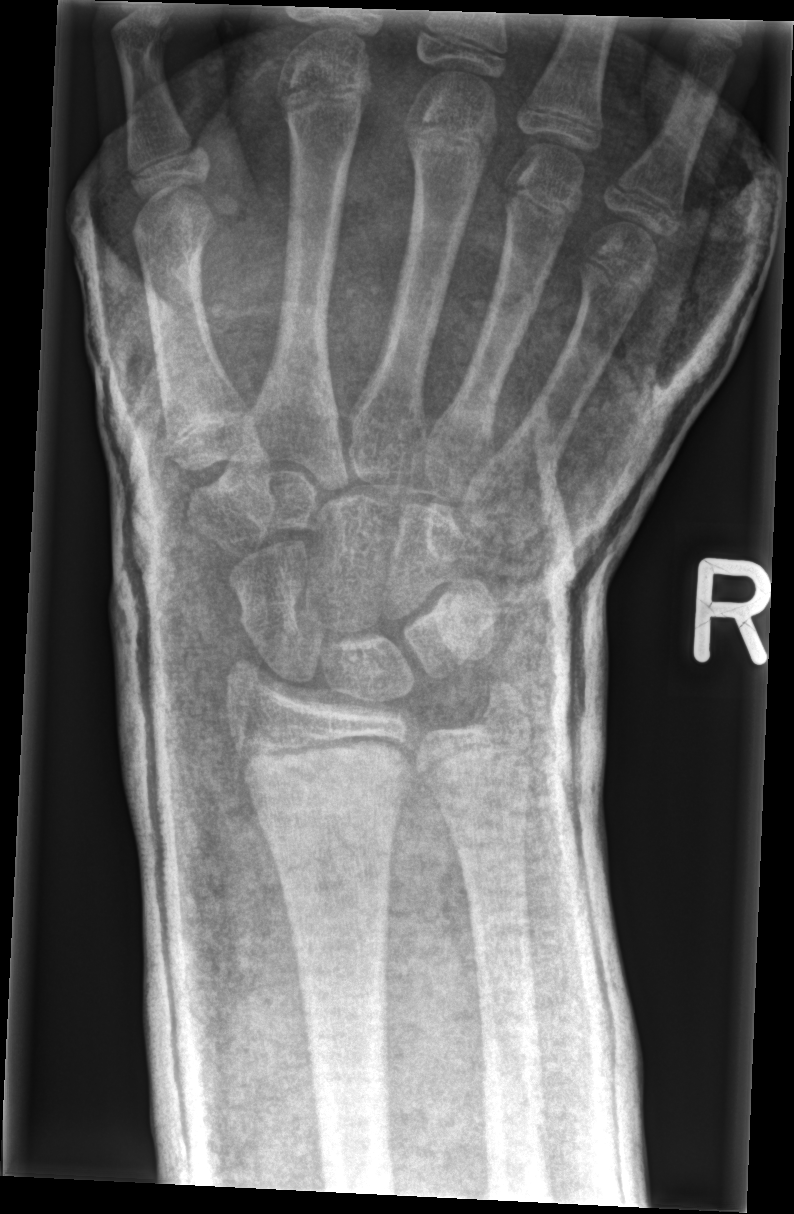 Right wrist pediatric wrist radiograph, posteroanterior projection, follow-up, cast present:
Q: Any fracture seen?
A: Fx: (left=235, top=732, right=414, bottom=823); (left=473, top=674, right=538, bottom=736)
Q: AO code?
A: AO code 23r-E/2.1; 23u-E/7